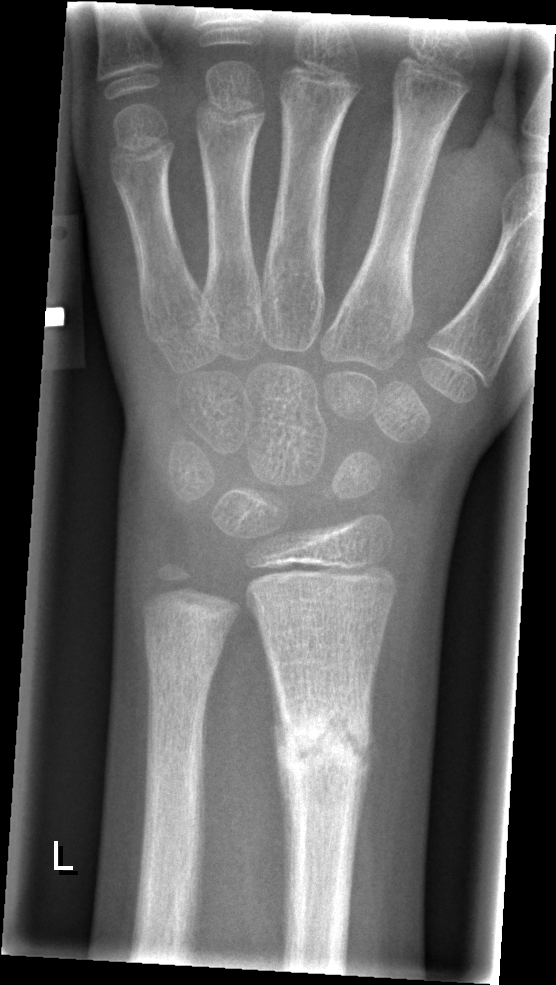
Left wrist plain film, AP, pediatric patient (male, age 7.9), subsequent exam, image width 80.1 mm.
FINDINGS — (coordinates are [x1, y1, x2, y2] in image pixels) Reduced bone mineral density. Fractures — (left=267, top=696, right=377, bottom=799) (left=143, top=628, right=227, bottom=688). Periosteal thickening — (left=266, top=645, right=296, bottom=956); (left=349, top=646, right=380, bottom=901). AO/OTA classification: 23r-M/3.1; 23u-M/2.1.